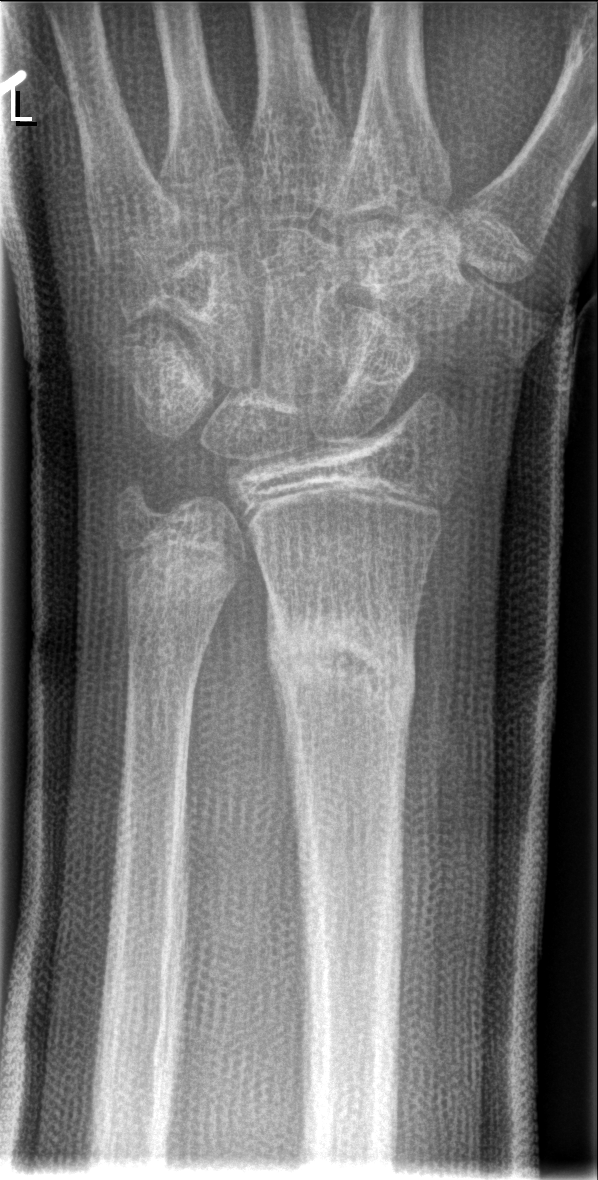
Left wrist pediatric wrist radiograph · posteroanterior · 14-year-old male · 86.1 mm image width · 598 x 1180 px.
Coordinates are [x1, y1, x2, y2] in image pixels.
Fracture: 270,609,421,727
  118,549,237,618.
Reduced bone mineral density.